Posteroanterior projection · Rt plain radiograph of the wrist · 10.5y F · image width 80.8 mm · 561 by 994 pixels: 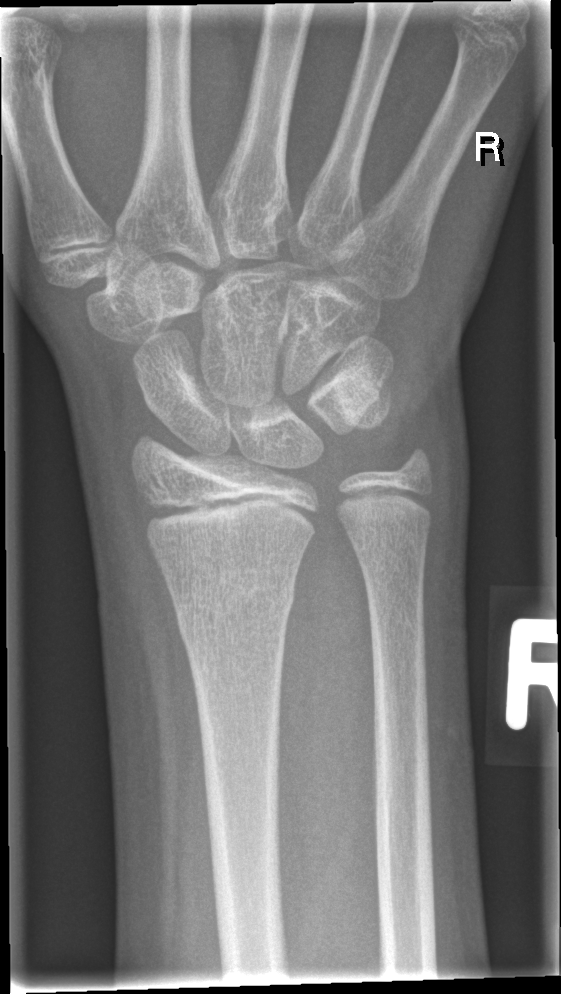
Bounding boxes in image-pixel xyxy.
AO/OTA classification: 23r-M/2.1.
Fx: [x1=172, y1=575, x2=299, y2=650].